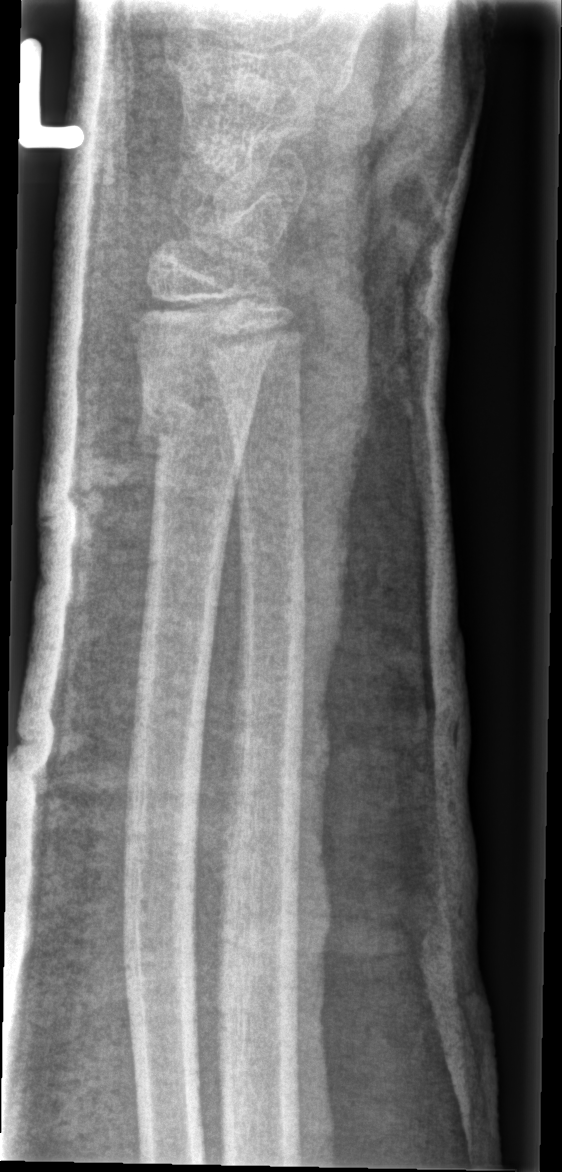
L pediatric wrist radiograph; lat view; 9.2-year-old male; subsequent exam; detector: Siemens:
Coordinates are [x1, y1, x2, y2] in image pixels.
Fracture classified AO/OTA 23r-M/2.1; 23u-E/7.
One fracture at (left=133, top=383, right=254, bottom=468).